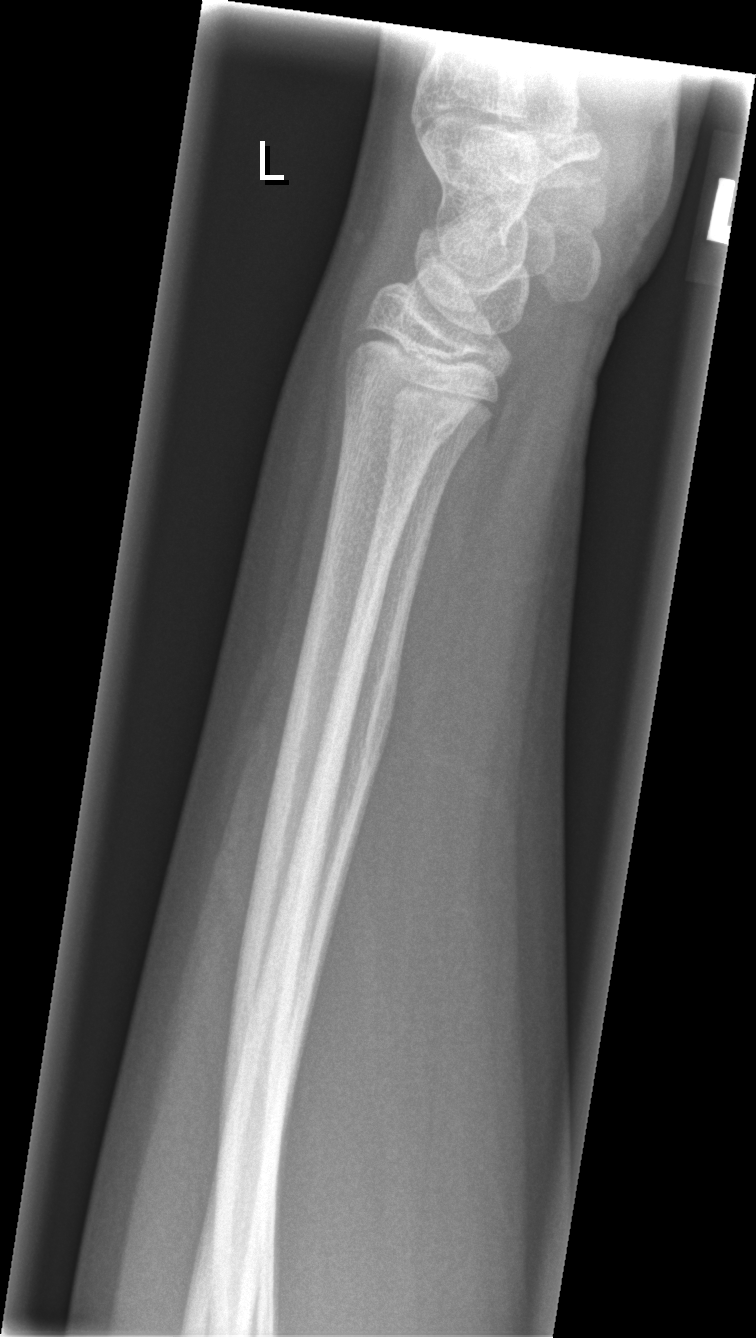

Left wrist X-ray; lat view; acquired on Siemens; 108.9 mm image width —
Q: Any fracture seen?
A: Bone fracture: 344 378 467 453
Q: AO code?
A: Fracture classified AO/OTA 23r-M/2.1; 23u-E/7